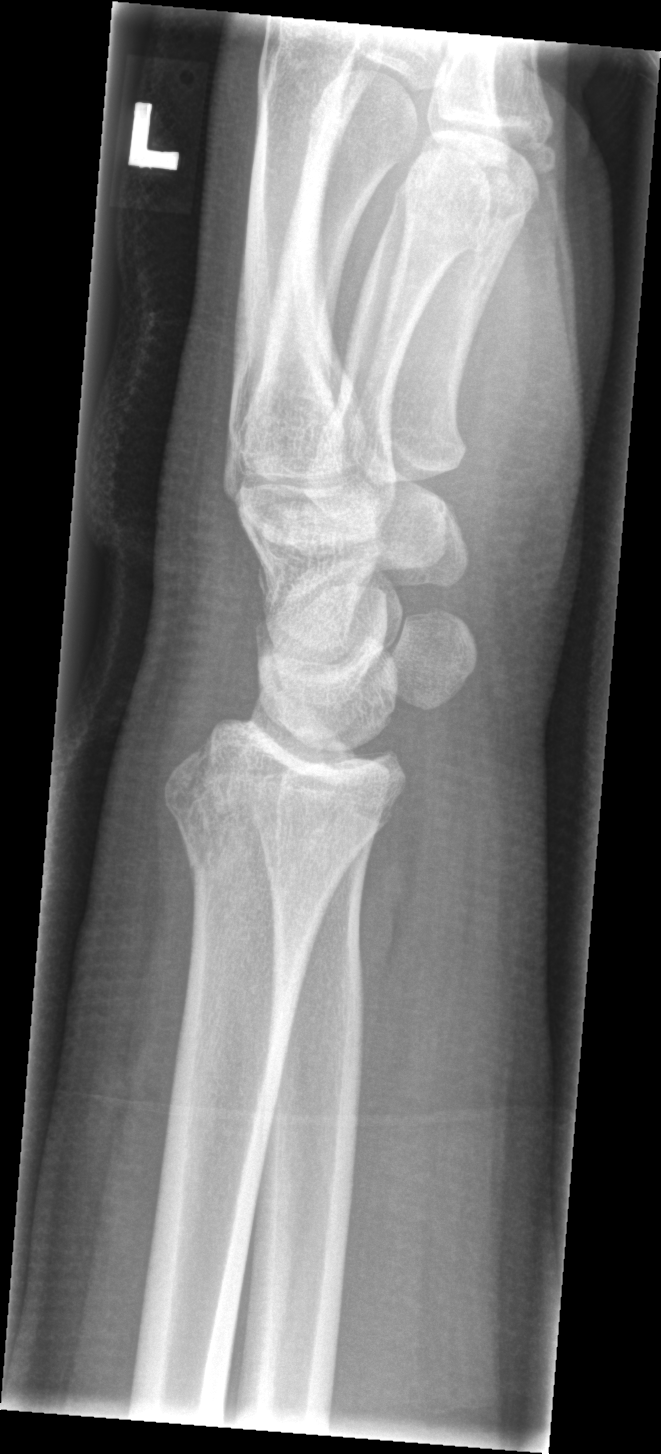 Lat; left wrist pediatric wrist radiograph; 16.7-year-old male; image size 661x1454.
(pixel coordinates, top-left origin, xyxy)
Fx = (left=159, top=766, right=362, bottom=892)